Lat projection | right wrist plain film | boy, 11 yo | index exam — 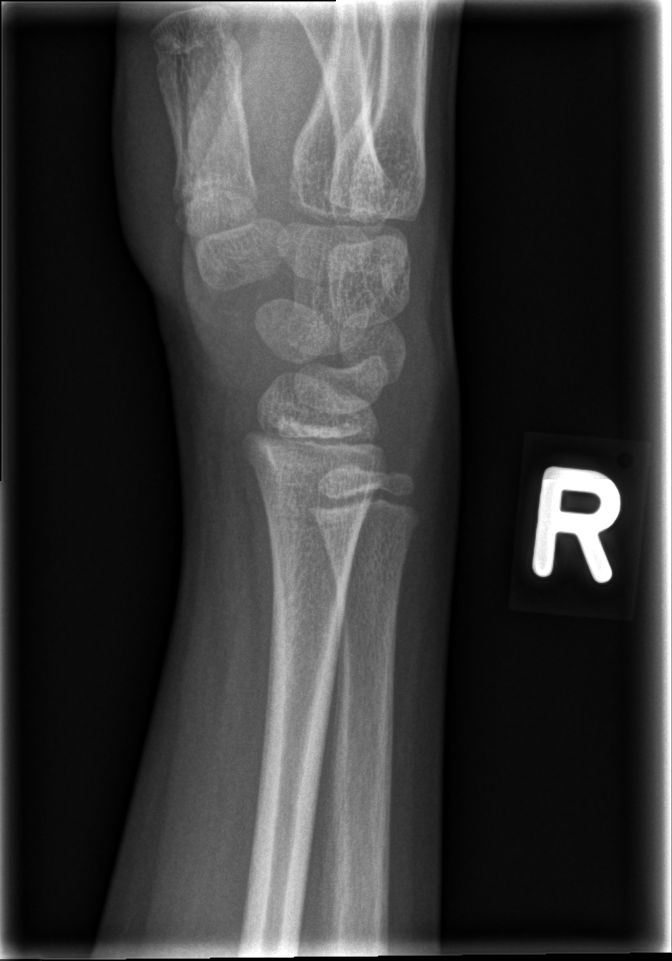

Bone fracture: none labeled